L wrist X-ray, AP, age 6.4 y, male, detector: Siemens: 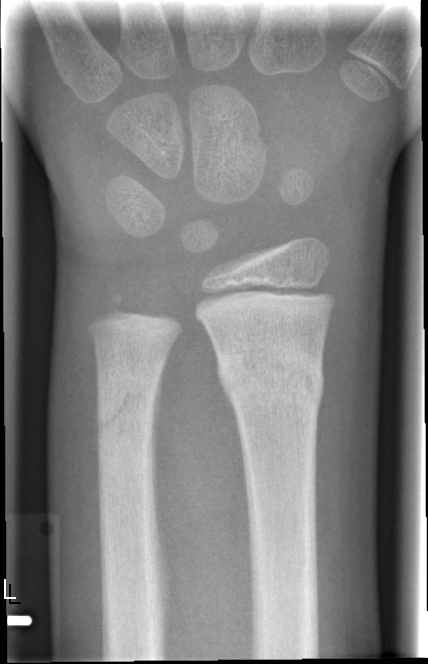 fracture: 2 @ (left=213, top=341, right=326, bottom=414); (left=91, top=366, right=164, bottom=438)
periosteal new bone: (left=149, top=358, right=165, bottom=536)